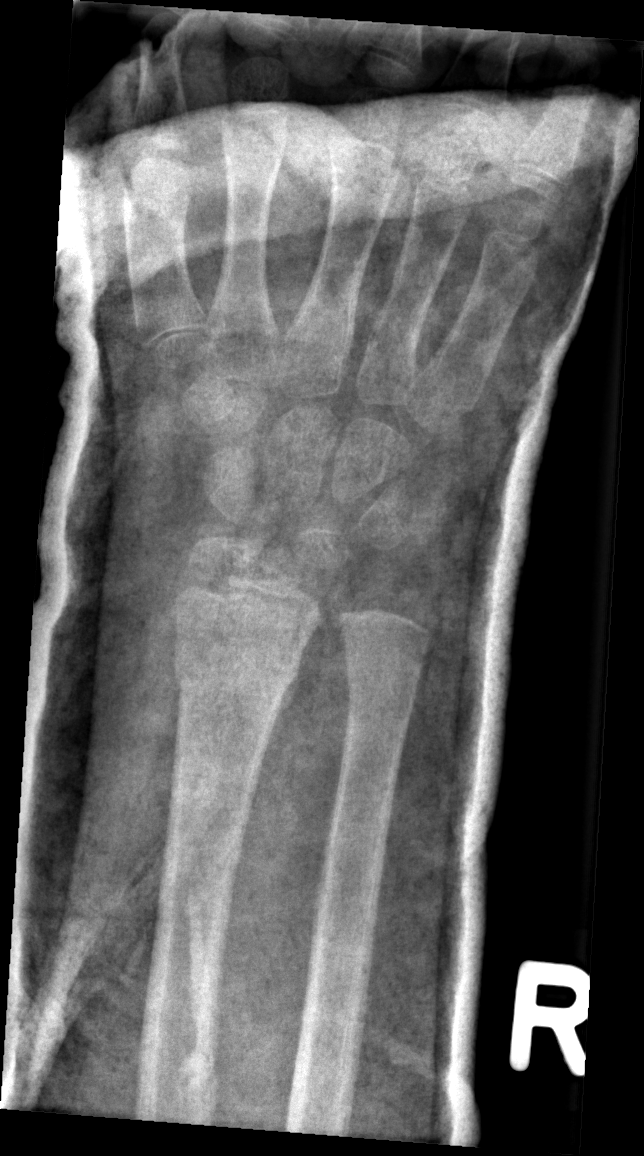 Frontal view | R wrist XR | pediatric patient (girl, age 6.3) | cast present:
Pixel coordinates, top-left origin, xyxy.
Fracture identified at [170, 639, 304, 704].
AO code 23-M/2.1.